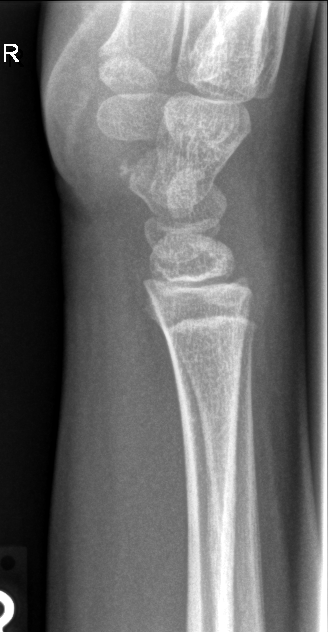
Lateral, right wrist X-ray, female, 7.7 yo, index exam.
* No fracture annotation.